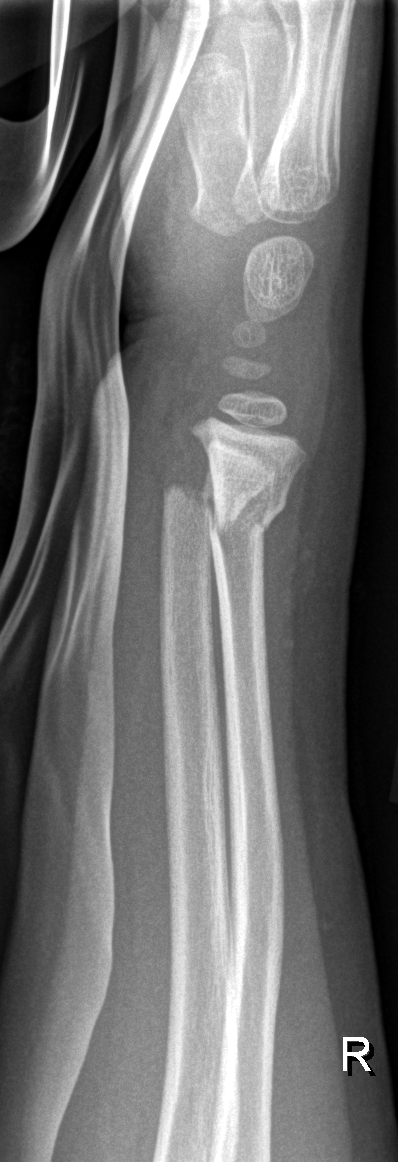 Lateral, Rt wrist XR, age 5 y, boy:
  # pixel coordinates, top-left origin, xyxy
  fracture: 2 @ (left=196, top=485, right=291, bottom=541), (left=161, top=477, right=240, bottom=537)
  ao: 23-M/3.1